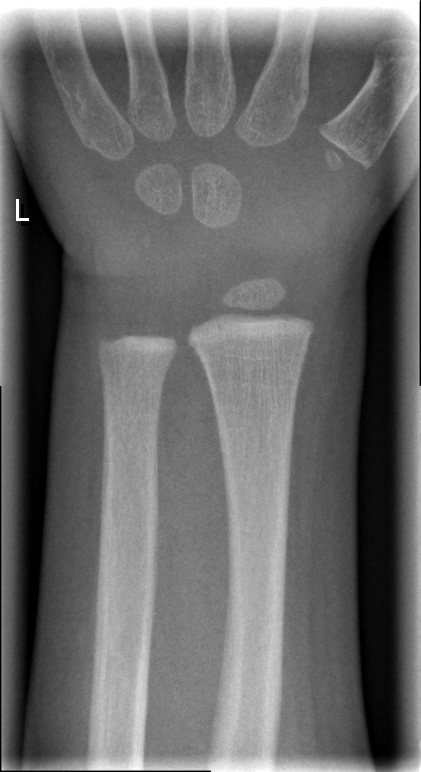

Lt wrist XR · PA view · male, 2.9 yo:
Fracture = none labeled